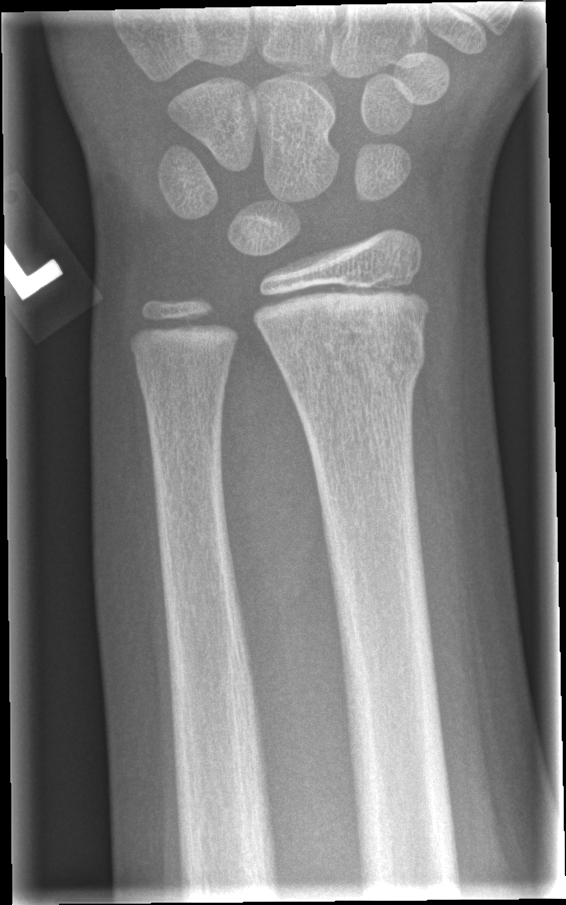
Lt wrist XR, AP view, boy, 9.7 yo, index exam —
FINDINGS — Fracture identified at (left=270, top=306, right=429, bottom=414).